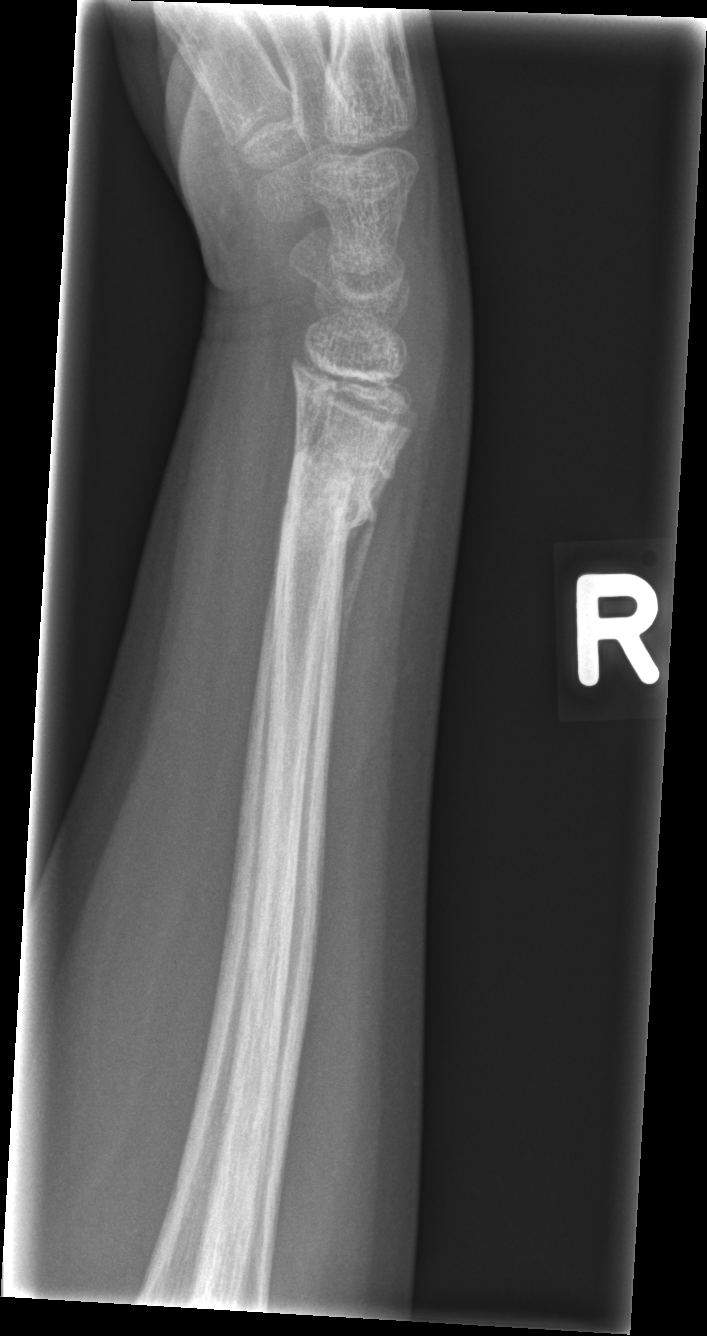

Rt wrist X-ray · lat · follow-up study · Siemens · image width 101.8 mm · 707 by 1336 pixels:
Periosteal new bone — (left=338, top=479, right=387, bottom=678). Fracture — (left=271, top=451, right=397, bottom=550).